Lt plain radiograph of the wrist | PA/AP view.
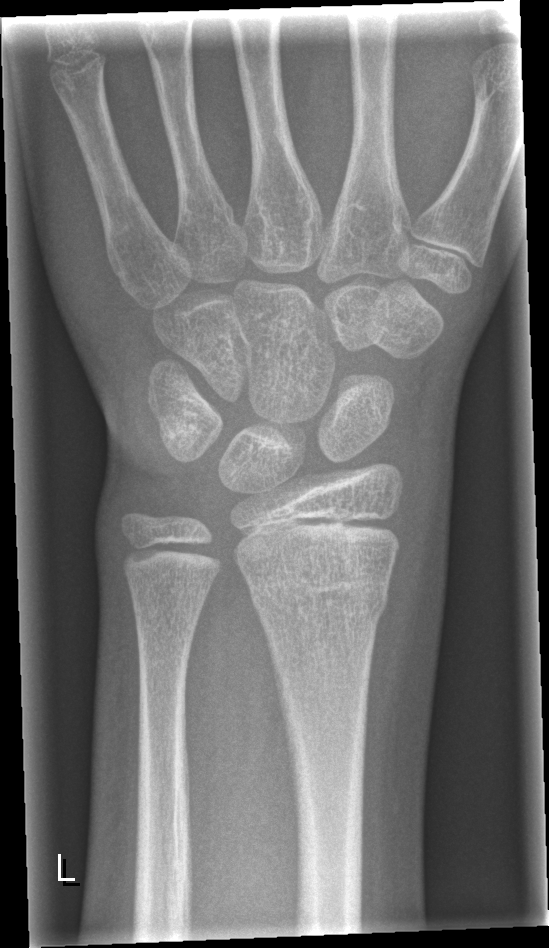
Findings: Fracture: 246,565,391,631.